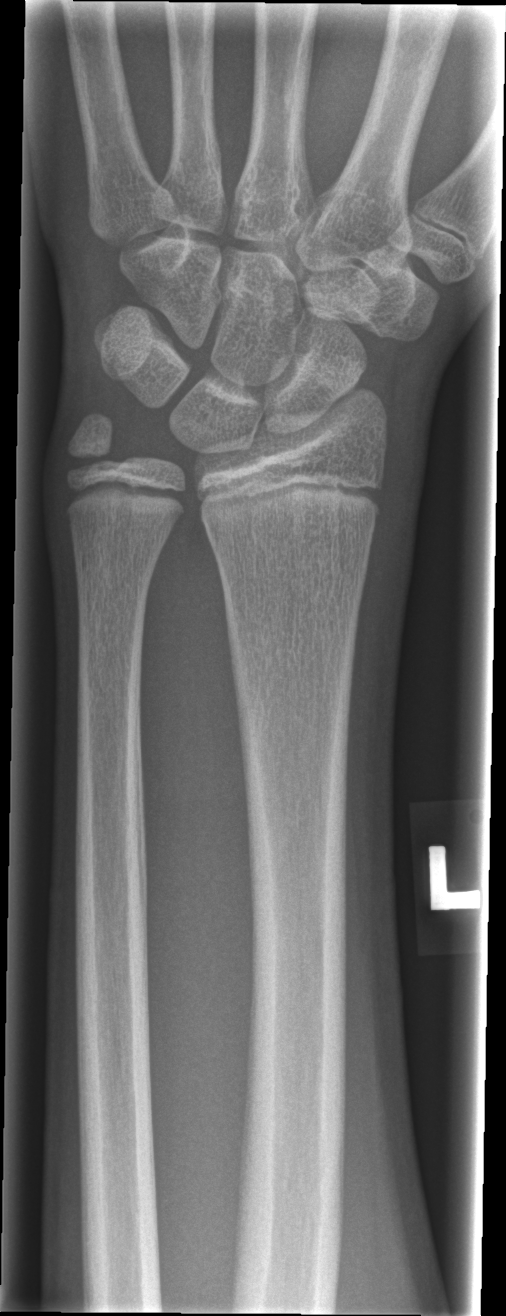

Frontal | L pediatric wrist radiograph | 14.4y F
* Bounding boxes in image-pixel xyxy.
* Fracture identified at (63, 411, 138, 478).